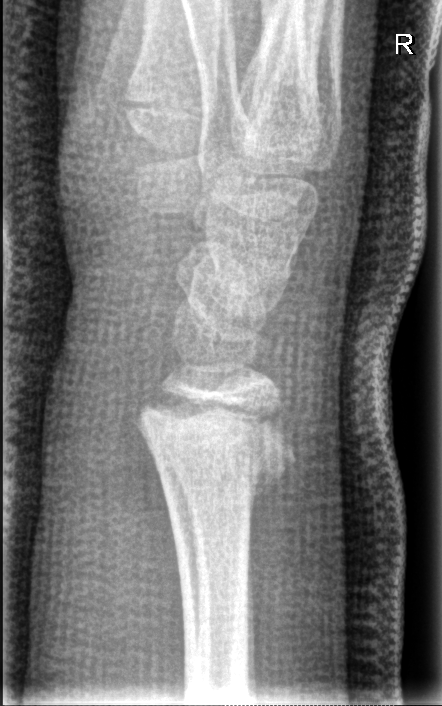 Right wrist XR, lateral projection, cast in situ, Siemens, image width 63.6 mm, image size 442x706.
• Bounding boxes in image-pixel xyxy.
• Fx identified at [x1=127, y1=382, x2=300, y2=508].